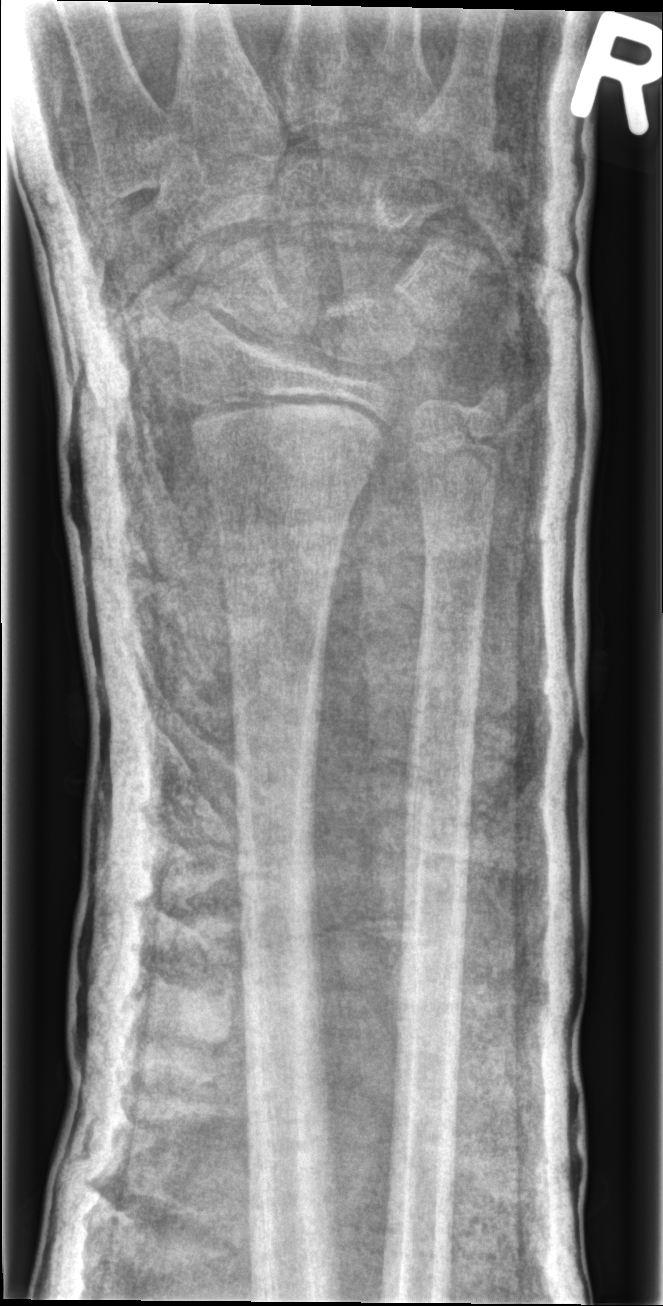
Right wrist XR · AP view · age 11.5 y, girl · follow-up study —
Boxes as x1,y1,x2,y2 (top-left / bottom-right, pixel units).
Fracture: [185, 386, 395, 471].